Right plain radiograph of the wrist, lateral projection, 544x1150: 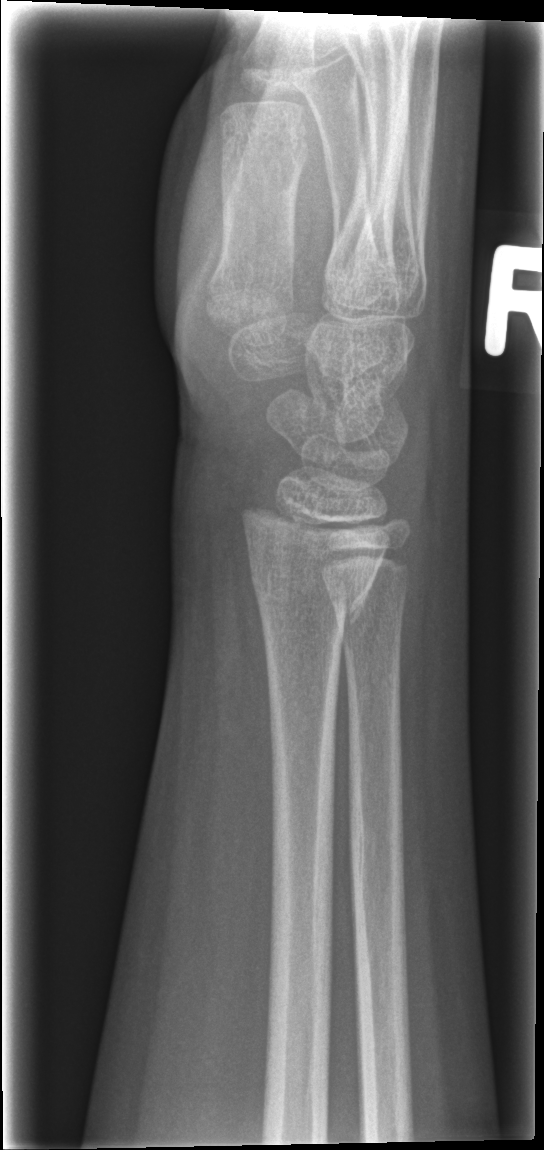 • Fx identified at bbox(246, 550, 374, 647).
• AO code 23r-M/3.1.